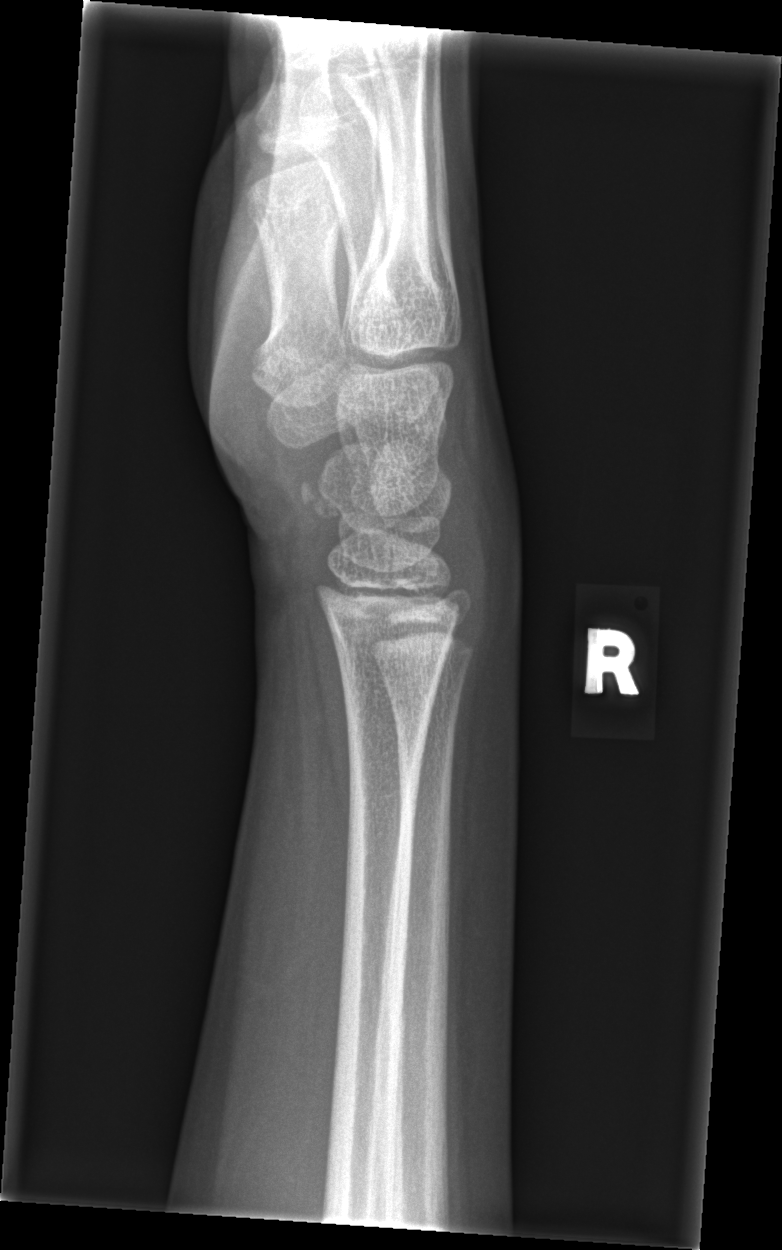

Right pediatric wrist radiograph | lateral
FINDINGS: No fracture labeled.